Left wrist plain radiograph of the wrist, lateral view, image size 599x1146:

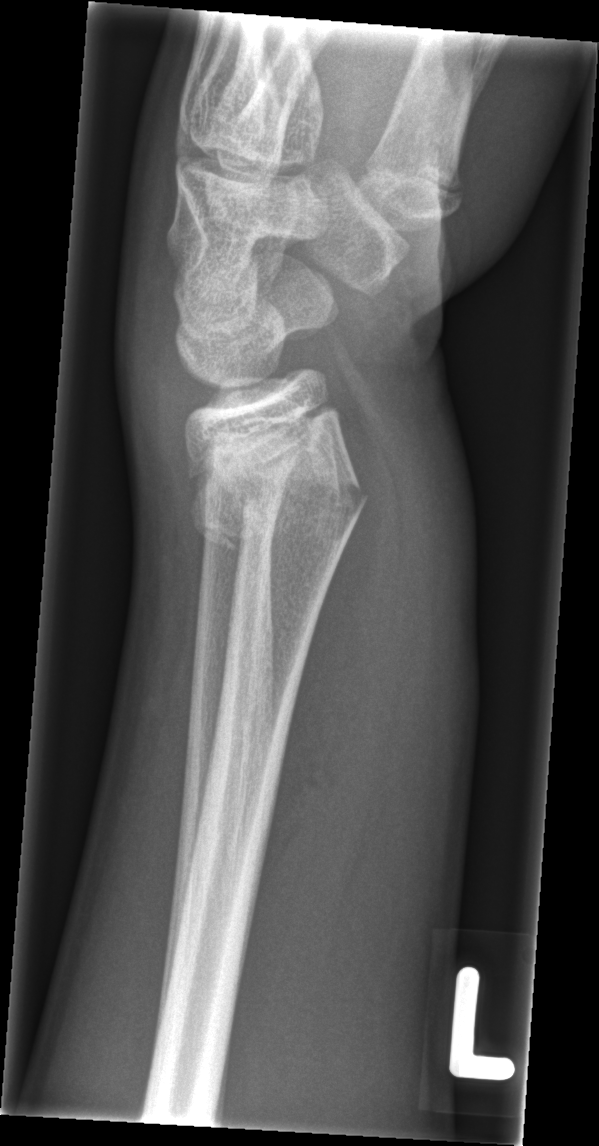 FINDINGS: One Fx at (left=185, top=461, right=372, bottom=562). AO code 23r-M/3.1; 23u-E/7. One positive pronator fat-pad sign at (left=253, top=485, right=396, bottom=924).